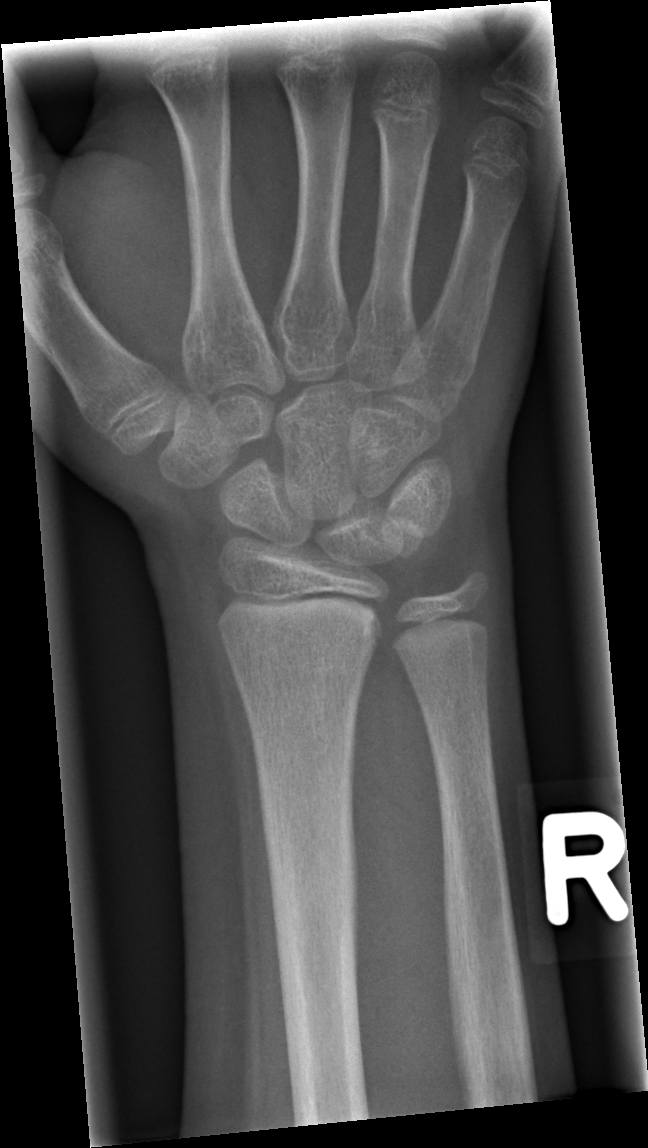

Frontal view · right pediatric wrist radiograph · 8.8y F
• Boxes as x1,y1,x2,y2 (top-left / bottom-right, pixel units).
• AO/OTA classification: 22r-D/2.1; 23u-M/2.1.
• Fx: <256,761>-<362,892>.